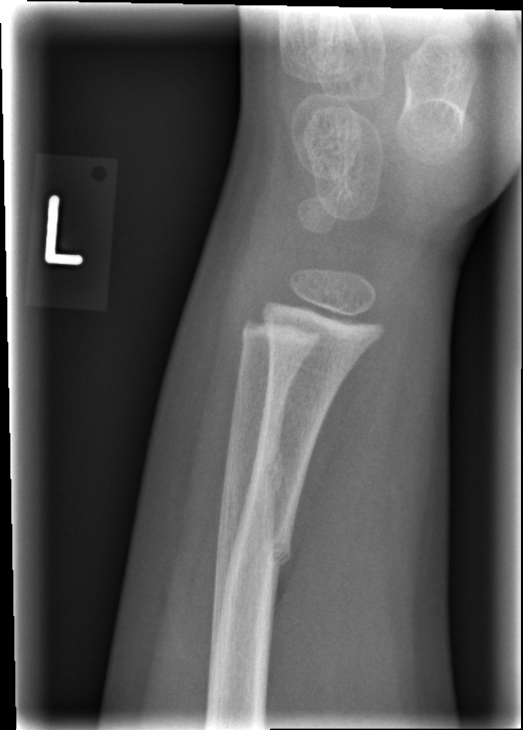
Lateral projection · Lt wrist X-ray · boy, 4.7 yo —
(boxes as x1,y1,x2,y2 (top-left / bottom-right, pixel units))
fracture = 2 @ 218,438,286,509; 222,525,295,583
AO code = 22r-D/2.1; 23u-M/2.1